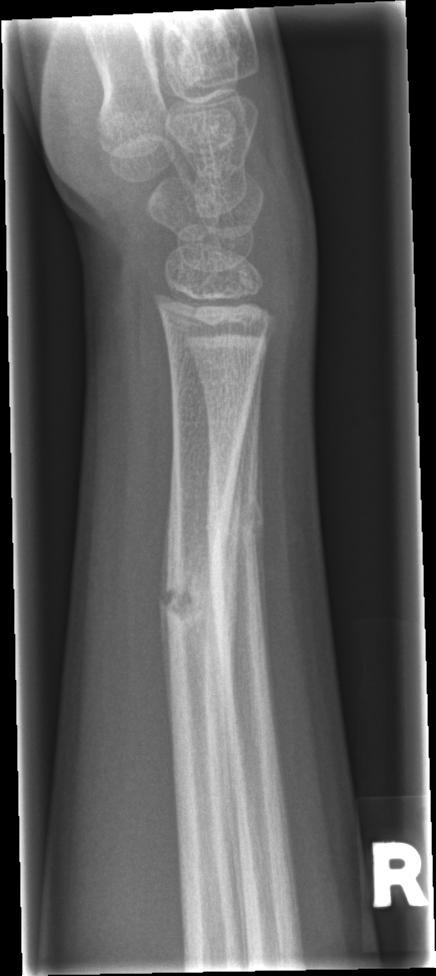

Lat, Rt wrist plain film, 6.8-year-old female, follow-up study
Findings: Fracture classified AO/OTA 22-D/2.1. Fx identified at [x1=160, y1=563, x2=234, y2=648]; [x1=202, y1=487, x2=264, y2=550]. Periosteal thickening: [x1=253, y1=388, x2=285, y2=783], [x1=158, y1=481, x2=181, y2=746]. Osteopenia.